PA; right wrist radiograph; acquired on Siemens.

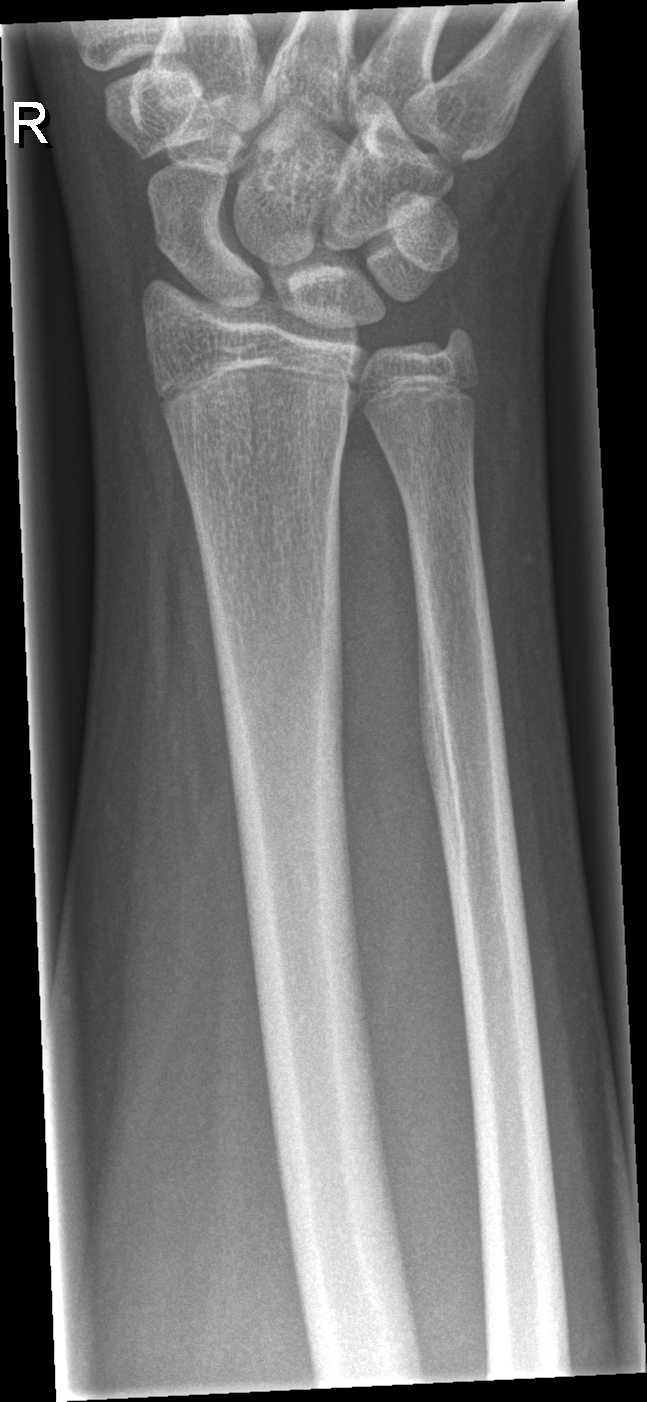

Q: Locate any fractures.
A: No fracture labeled